Posteroanterior; right pediatric wrist radiograph; male, 12.8 yo; image 77.5 mm wide — 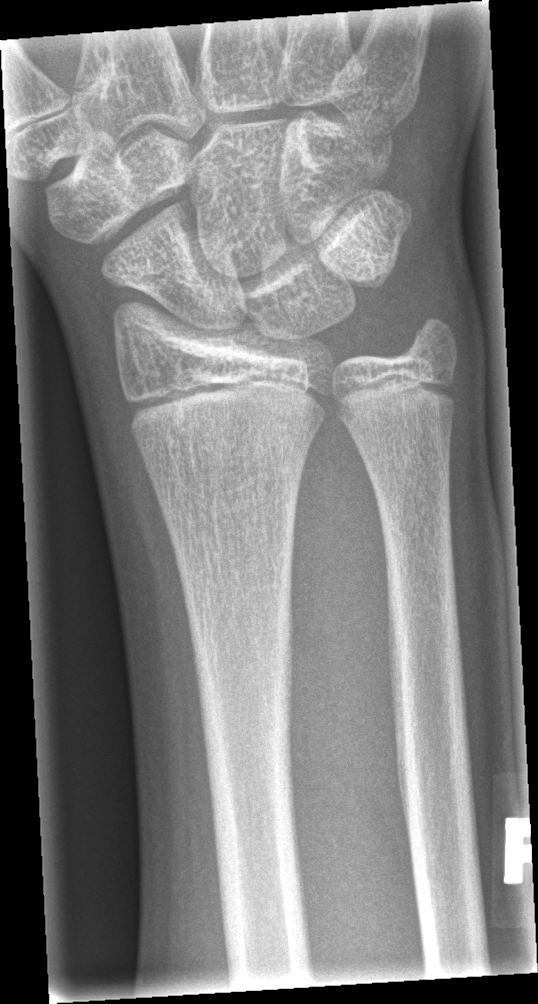

Fracture present but not clearly seen in this view.
AO/OTA classification: 23r-M/2.1.